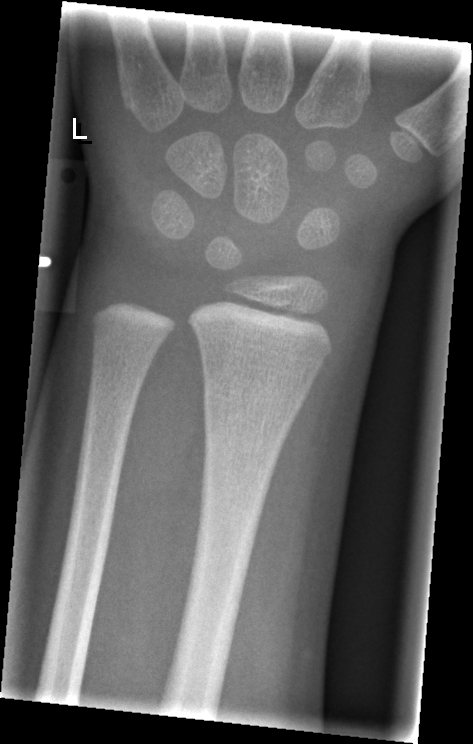
AP projection; left pediatric wrist radiograph.
Fracture identified at bbox(201, 378, 310, 424).